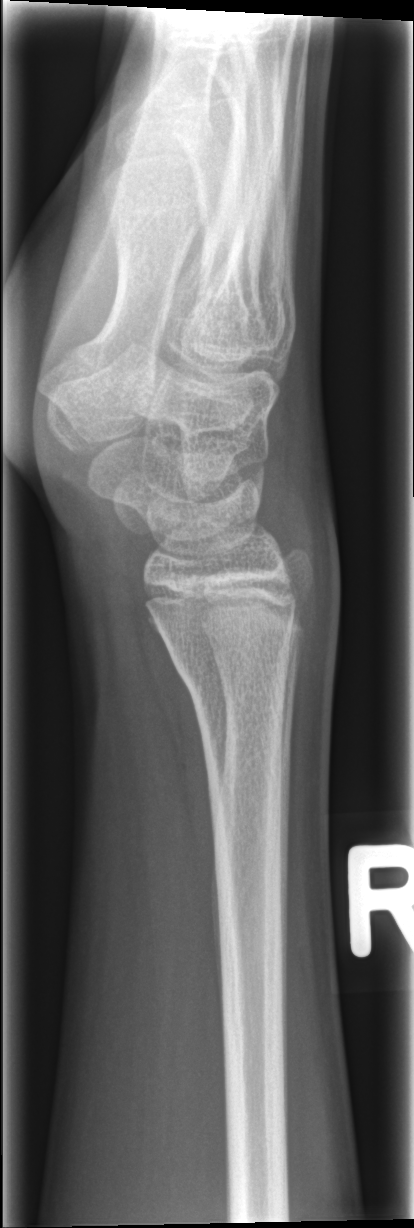
Lateral projection · right wrist XR:
(boxes as x1,y1,x2,y2 (top-left / bottom-right, pixel units))
AO/OTA: 23r-M/2.1
Fx: 1 @ (left=166, top=632, right=294, bottom=699)